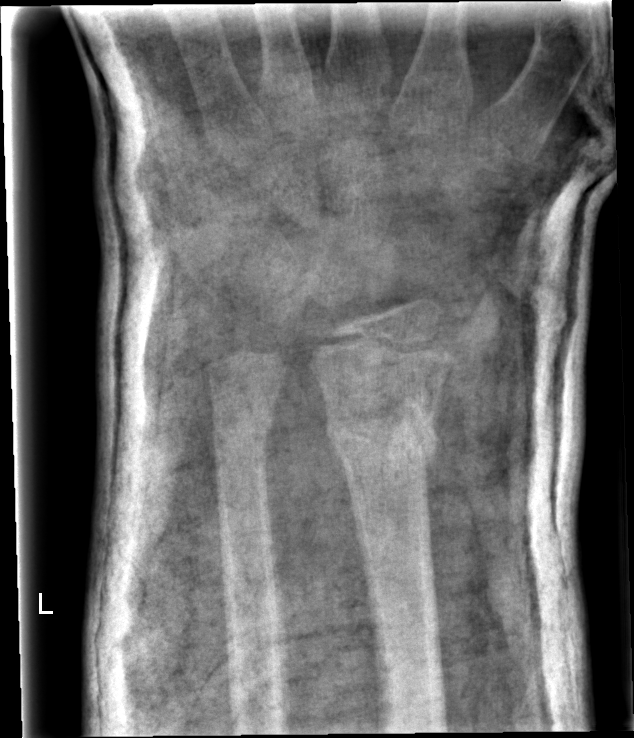 Lt wrist plain film, posteroanterior, age 7.4 y, girl, cast present, image 91.3 mm wide, 634x738:
Fracture identified at 321,388,444,475
  211,401,278,460.
AO/OTA classification: 23r-M/3.1; 23u-M/2.1.